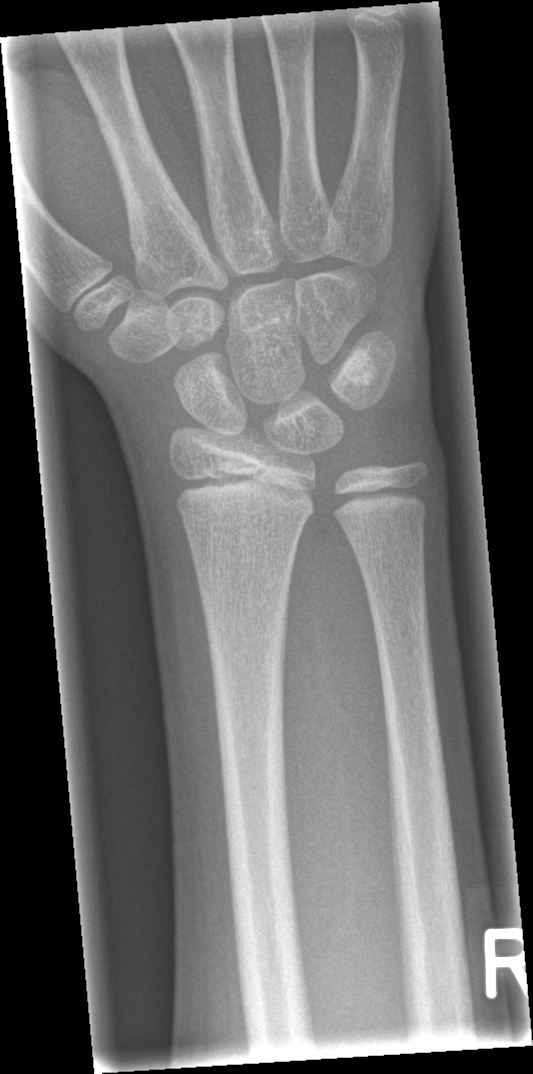 Frontal projection; R wrist plain film; female, 10.2 yo; 533x1074.
Fracture: none labeled